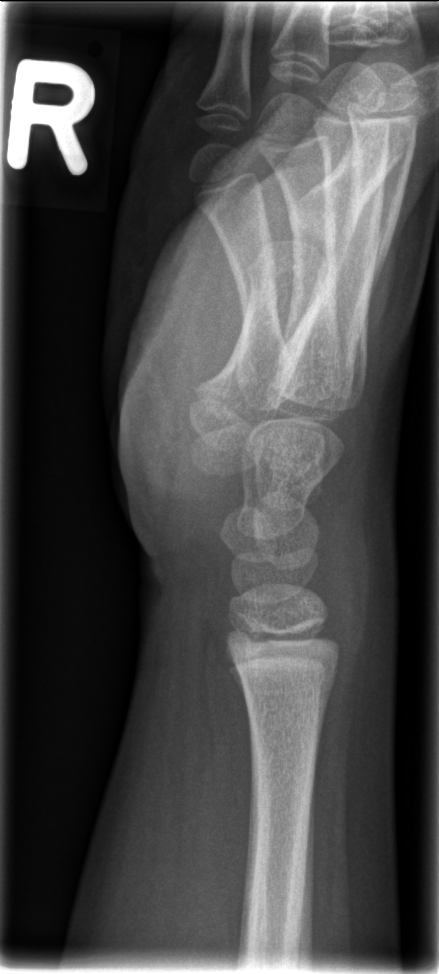

Lateral view | right wrist plain film | age 7.8 y, girl —
Soft-tissue finding identified at 331,459,401,680. Fx: none.